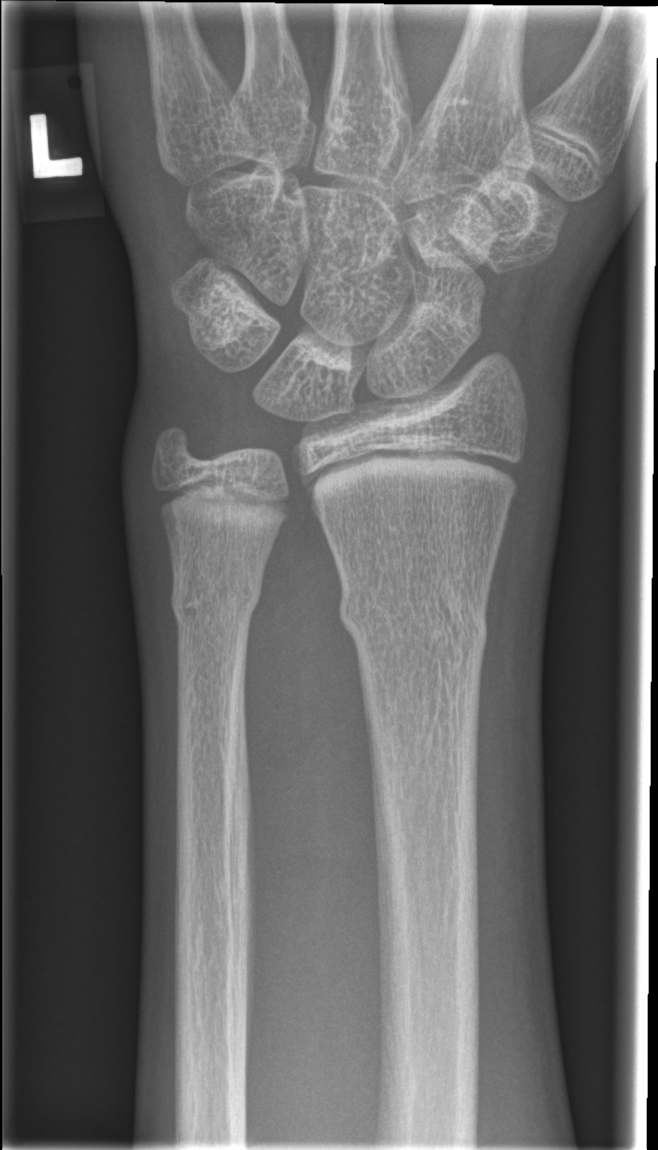 PA projection · Lt wrist XR · pediatric patient (male, age 14.6) · index exam —
Fracture classified AO/OTA 23-M/2.1. Fx — [x1=335, y1=562, x2=491, y2=663] [x1=168, y1=564, x2=267, y2=638].